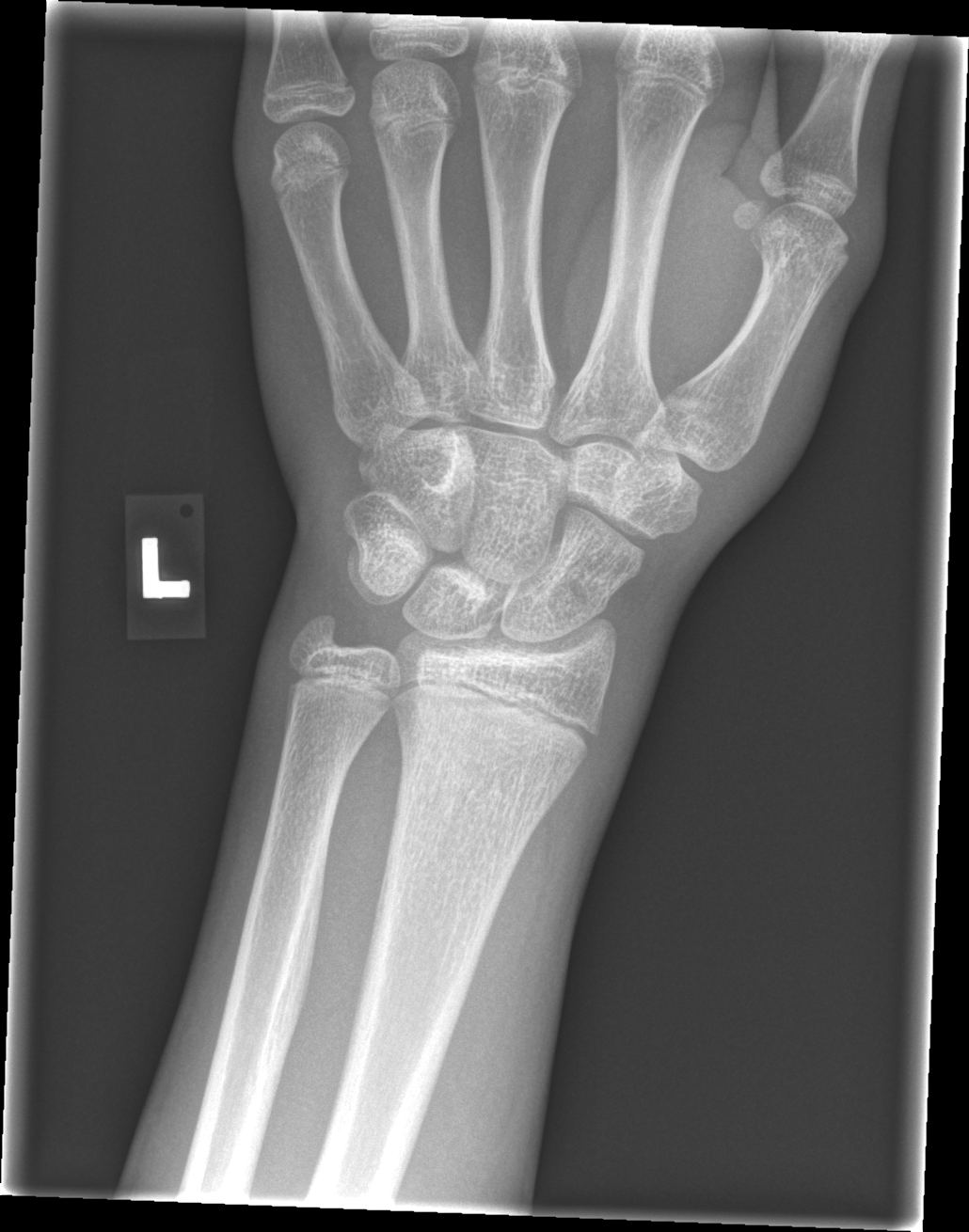 Posteroanterior; left wrist X-ray; boy, 14.4 yo; initial study
- Fx present but not clearly seen in this view.